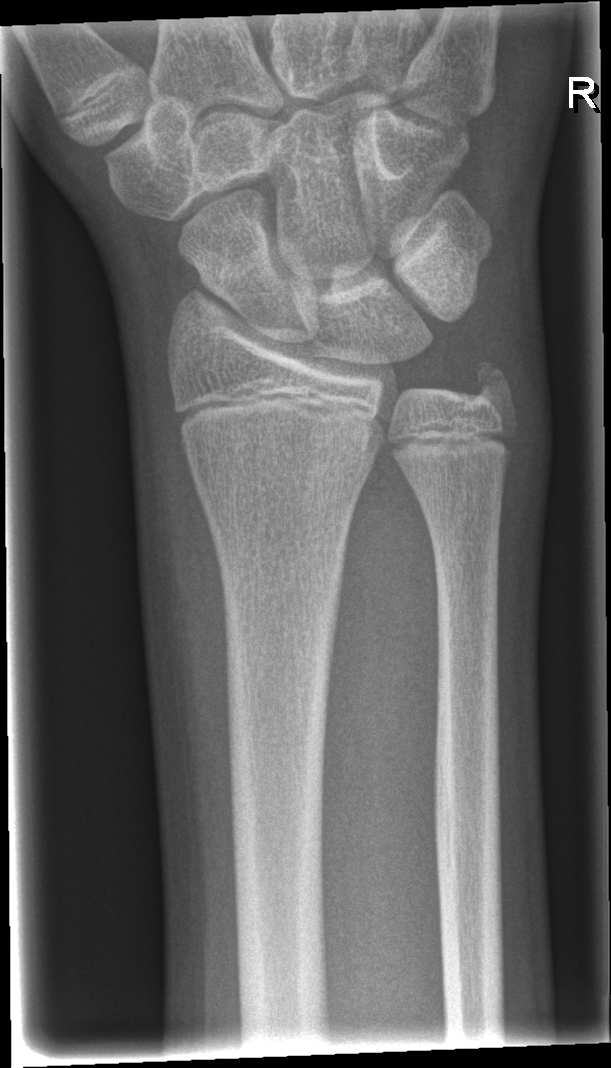 Rt wrist XR · AP · initial study · 611x1068:
FINDINGS — Fracture classified AO/OTA 23r-M/2.1; 23u-E/7. Fracture: [x1=464, y1=354, x2=517, y2=417].